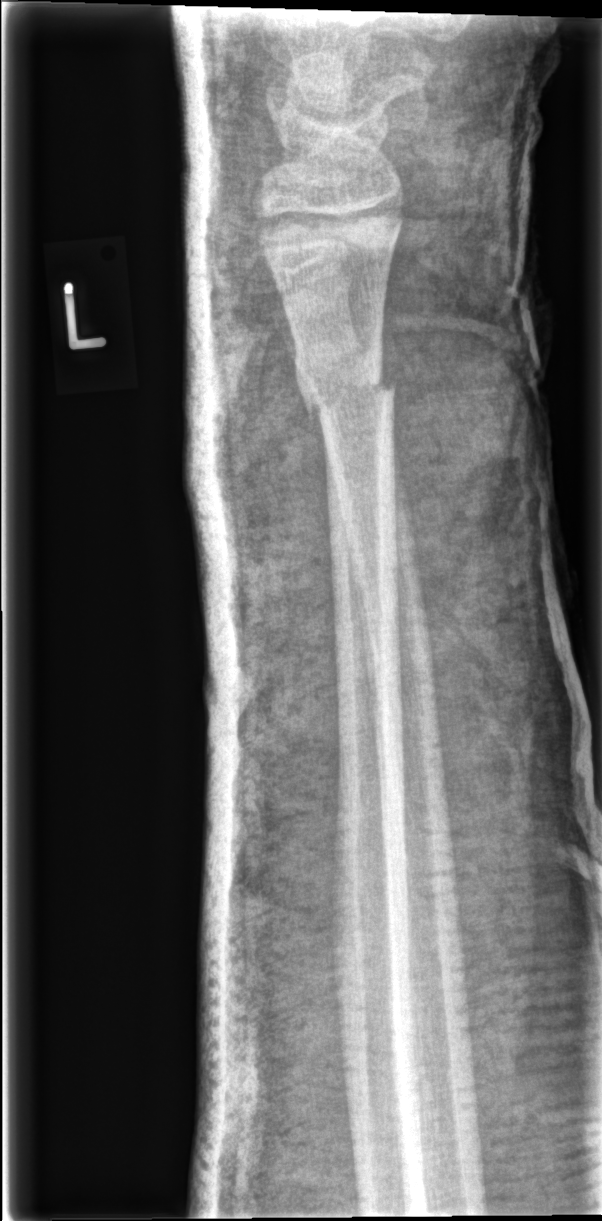
Lateral · L wrist X-ray · in cast · 602x1221
Findings: Fracture — 291 358 401 429. AO/OTA classification: 23-M/3.1.